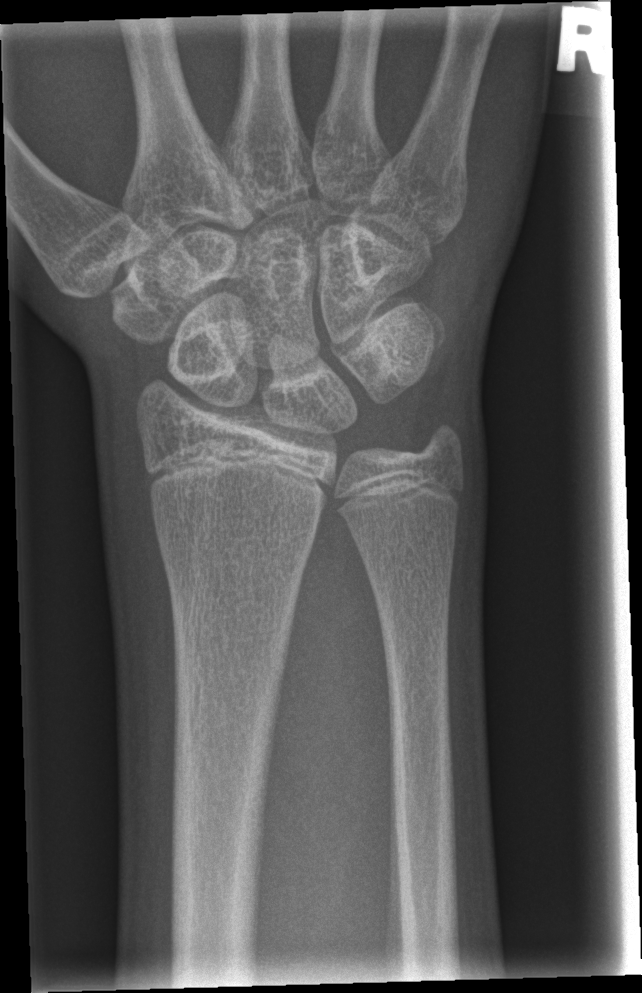
R wrist X-ray · posteroanterior · 13.9-year-old girl · initial study · 642 by 993 pixels.
Fx: none.